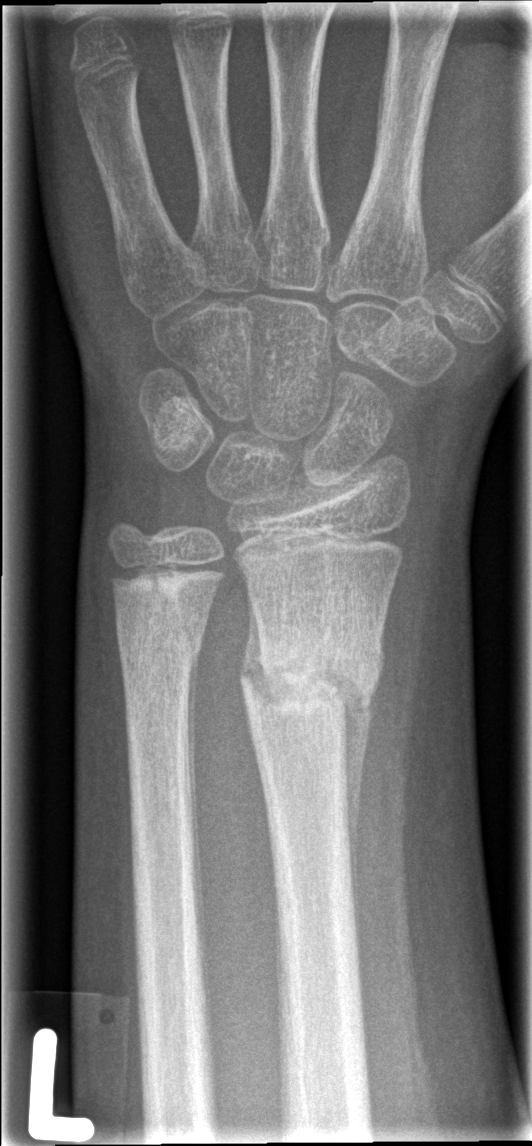
Frontal | Lt wrist X-ray | 9.8y F | image width 76.6 mm | 532 by 1146 pixels —
• Fracture classified AO/OTA 23r-M/3.1; 23u-M/2.1.
• Bone fracture identified at bbox(243, 617, 384, 745); bbox(112, 614, 209, 680).
• Decreased bone density (osteopenia).
• Periosteal thickening identified at bbox(184, 640, 211, 1025), bbox(345, 685, 371, 957), bbox(240, 580, 267, 701).